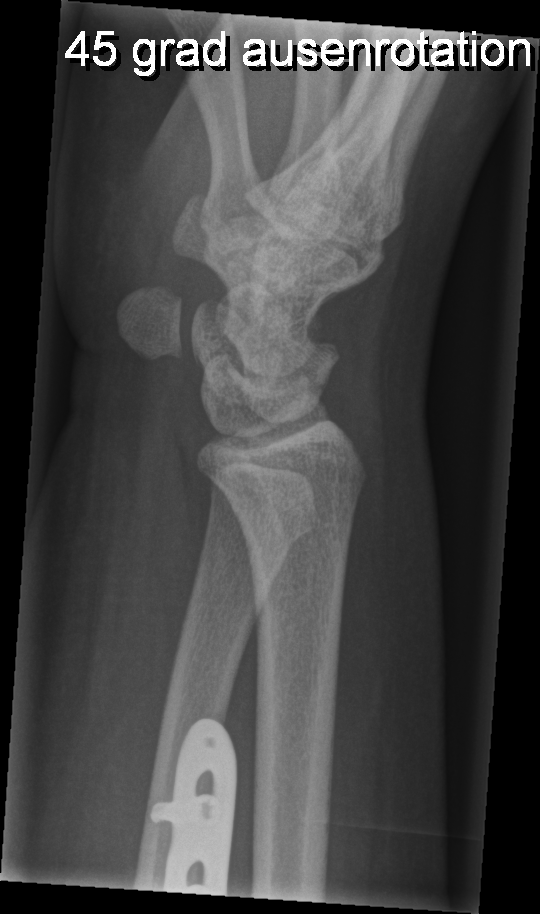
Right wrist plain radiograph of the wrist | lat view | age 17.2 y, female | image size 540x914
Fracture = none labeled
Metal = (left=148, top=715, right=239, bottom=897)